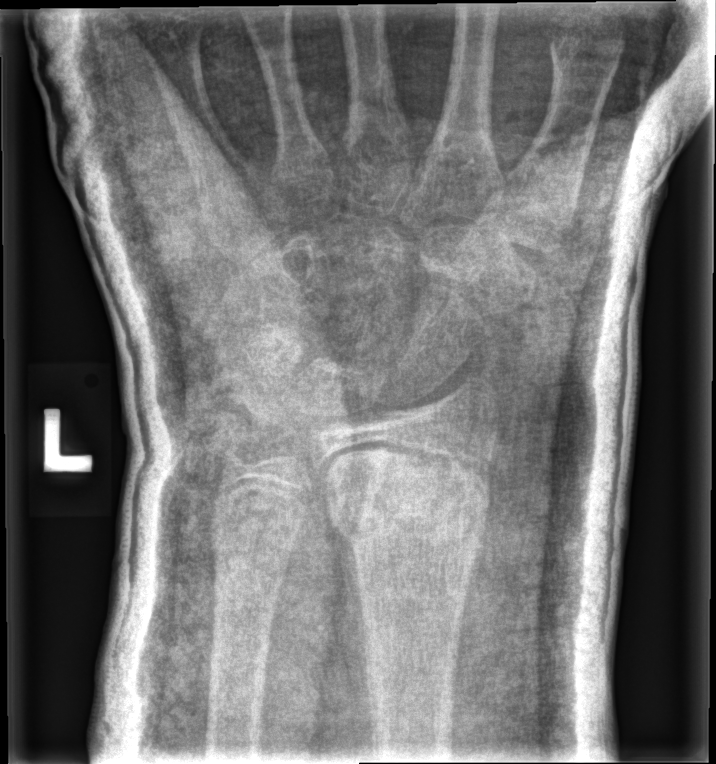

Lt wrist plain film; PA/AP projection; age 12.6 y, female; follow-up; in cast
AO/OTA = 23r-M/3.1; 23u-E/7
periosteal new bone = 1 @ [333, 521, 375, 726]
fracture = 1 @ [322, 454, 494, 558]